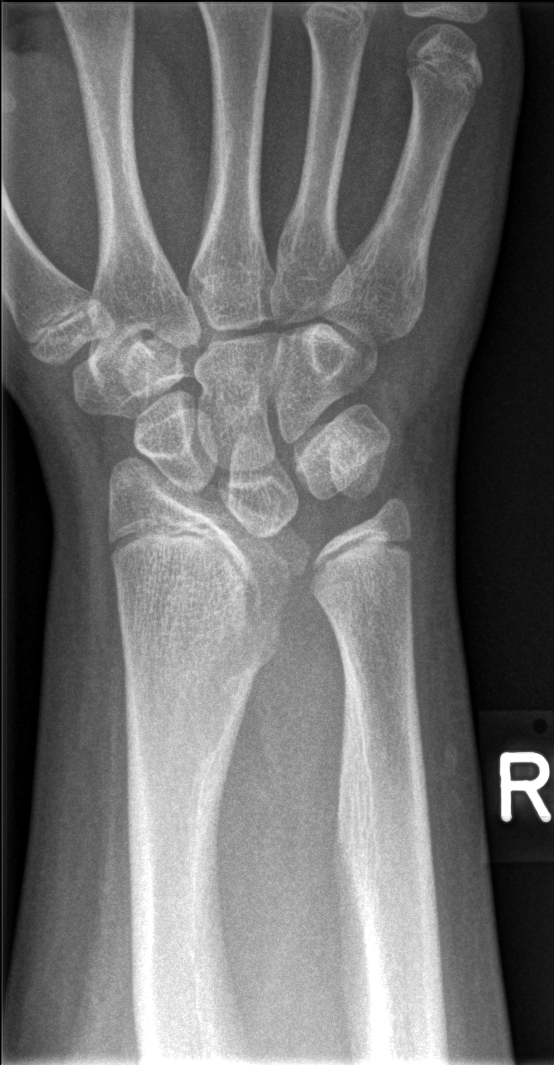
Right wrist plain film; frontal; subsequent exam
Coordinates are [x1, y1, x2, y2] in image pixels. No Fx annotated. Two bone anomalies at <90,443>-<314,685> <295,488>-<419,654>.